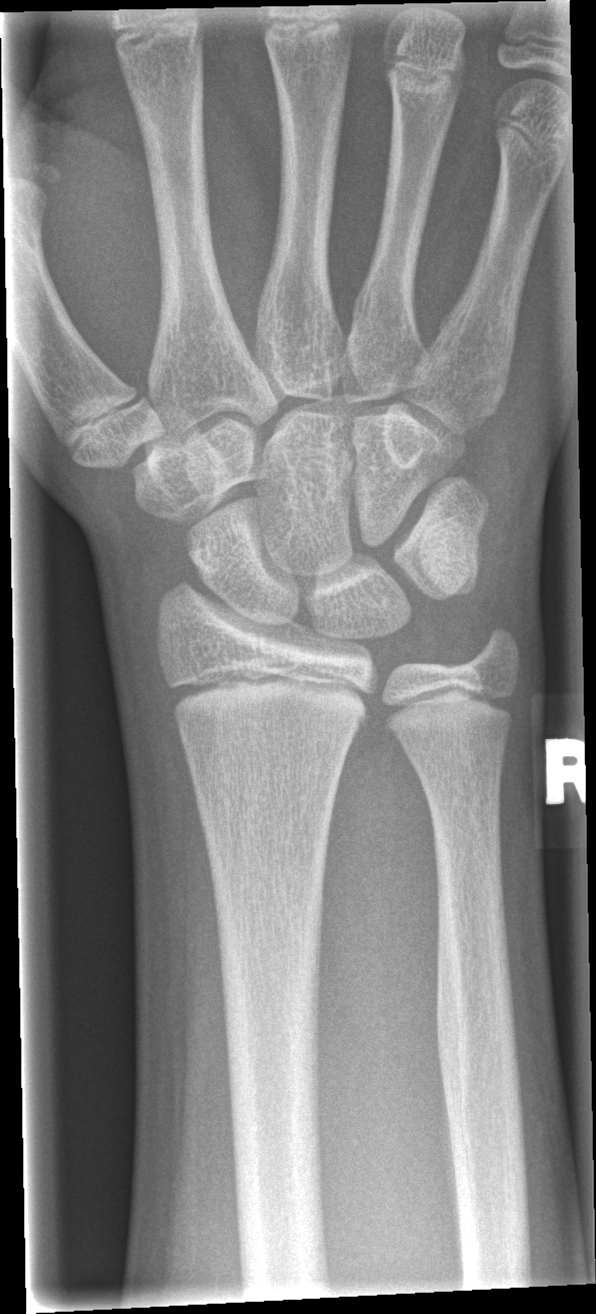
Frontal view; right wrist X-ray; 13.1y M:
bone fracture = none labeled